Lateral view | right pediatric wrist radiograph | 14.2-year-old girl | initial study | image width 64.1 mm | 445 x 808 px — 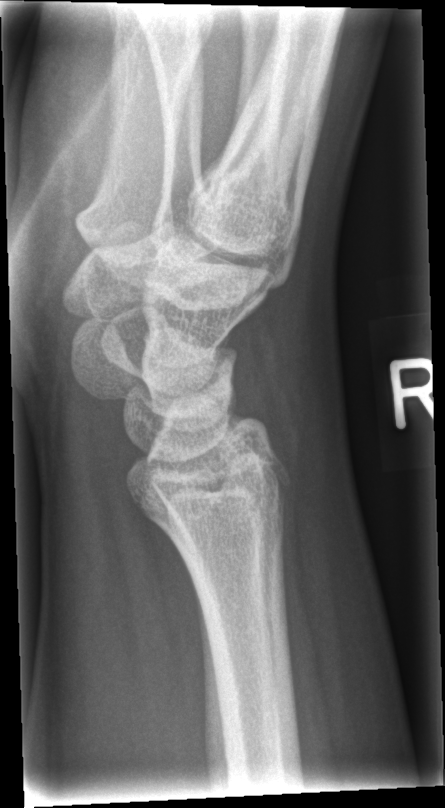 Fracture: none labeled.